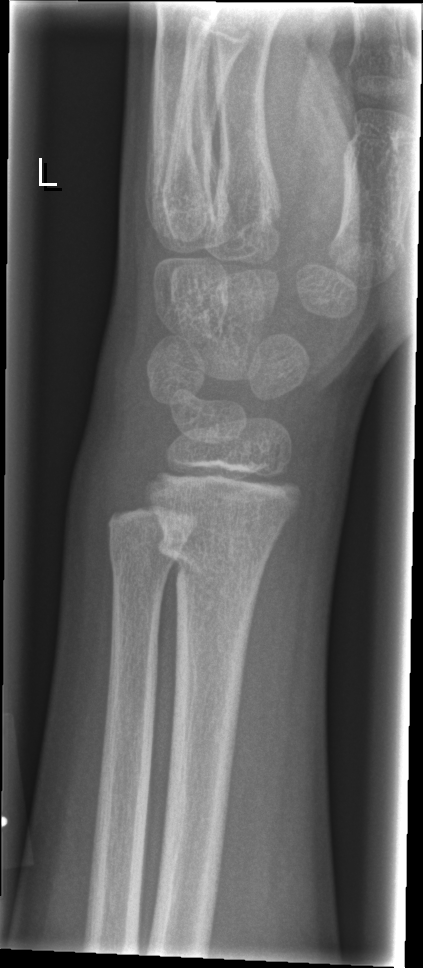 Left wrist plain film; lateral; male, 6.9 yo; presentation radiograph —
fracture: 2 @ bbox(155, 517, 275, 591); bbox(107, 533, 186, 586)
AO code: 23-M/2.1